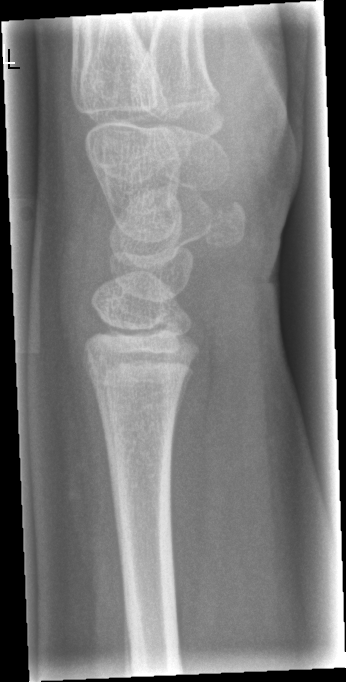

Left wrist plain film, lat view, girl, 6.9 yo, image 49.8 mm wide:
Fx = none labeled